PA/AP projection, Lt wrist radiograph, cast in situ, 522 x 887 px. 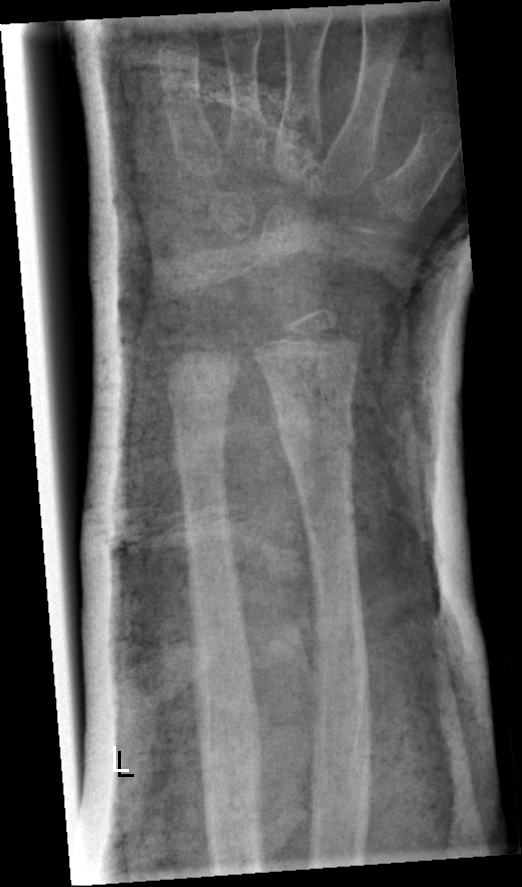

Fracture classified AO/OTA 23-M/2.1. Two Fx at (left=271, top=402, right=362, bottom=469), (left=164, top=374, right=238, bottom=419).